PA/AP; right wrist pediatric wrist radiograph; 12.9-year-old female; detector: Siemens:
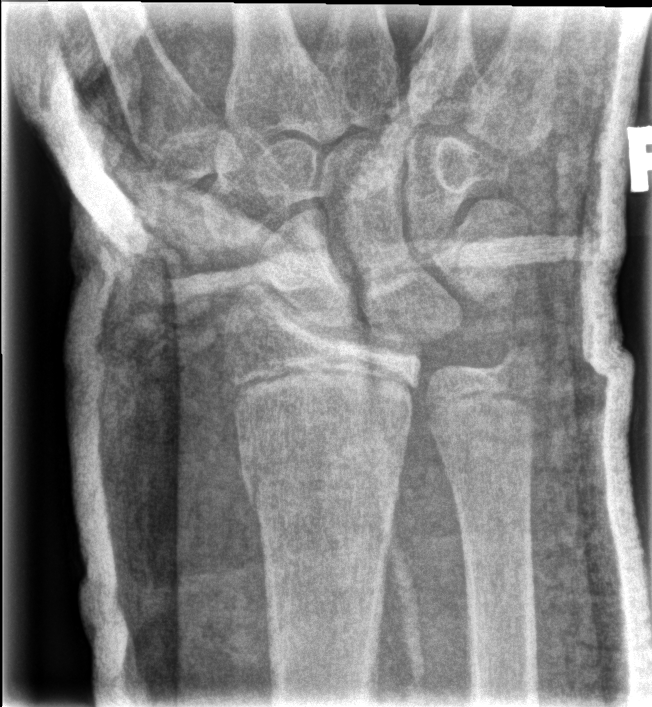
# coordinates are [x1, y1, x2, y2] in image pixels
fracture: 2 @ <234,422>-<412,514> <492,328>-<542,388>
ao: 23r-M/3.1; 23u-E/7